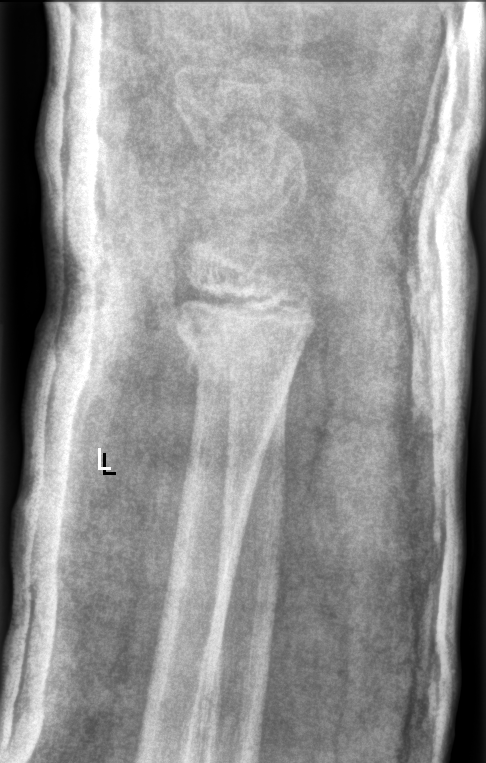
Lt plain radiograph of the wrist; lat; 10.7y M; cast in situ; image size 486x763
Findings: (pixel coordinates, top-left origin, xyxy) Bone fracture: 163 300 316 399. AO/OTA classification: 23r-E/2.1; 23u-E/7.